Frontal view | right wrist XR | 8.3y M | acquired on Siemens — 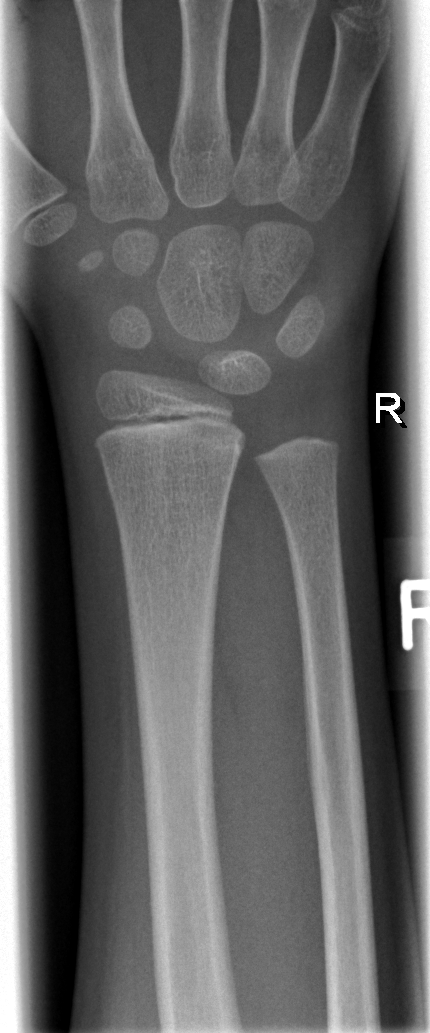
fracture: none labeled